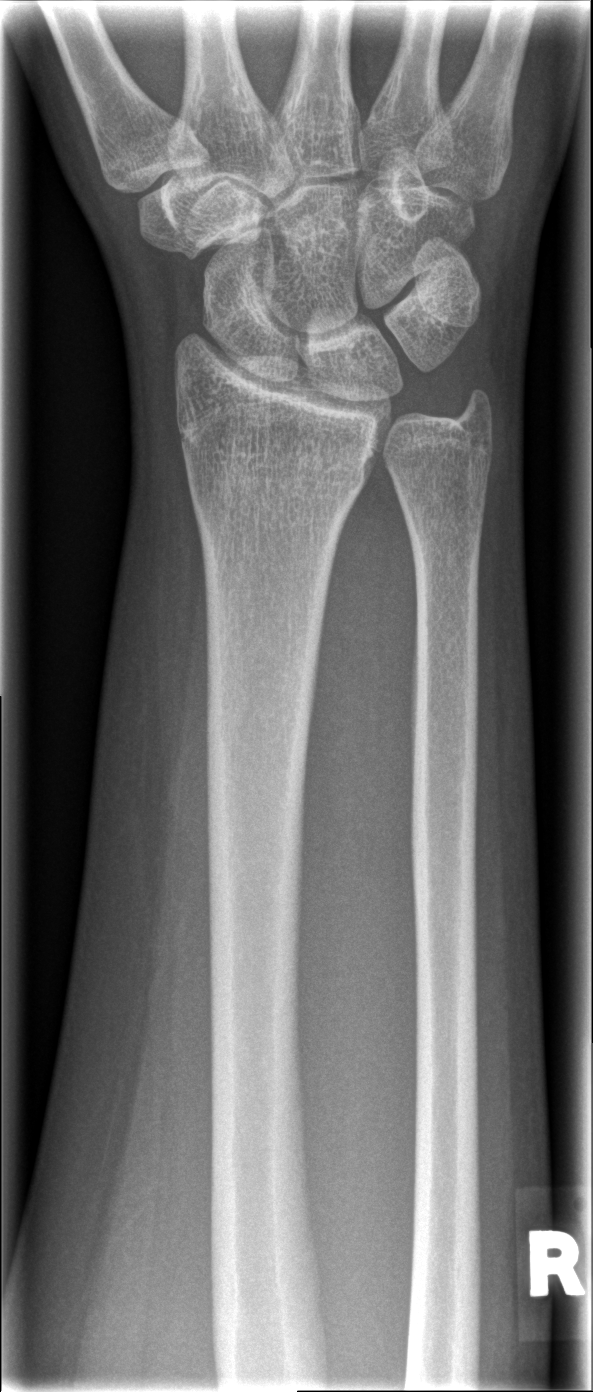
Rt wrist XR | AP projection | index exam | equivocal findings | image width 85.4 mm.
FINDINGS: No fracture bounding box.